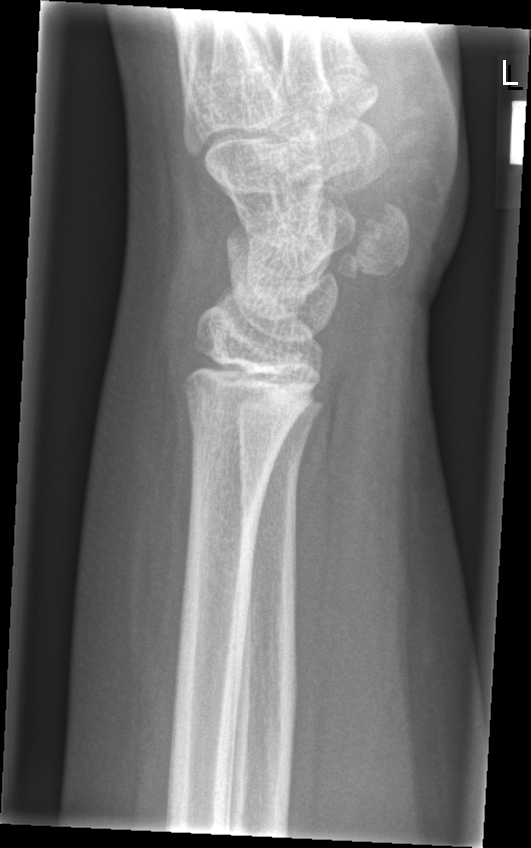

Left wrist plain film; lat —
Fracture: none labeled.